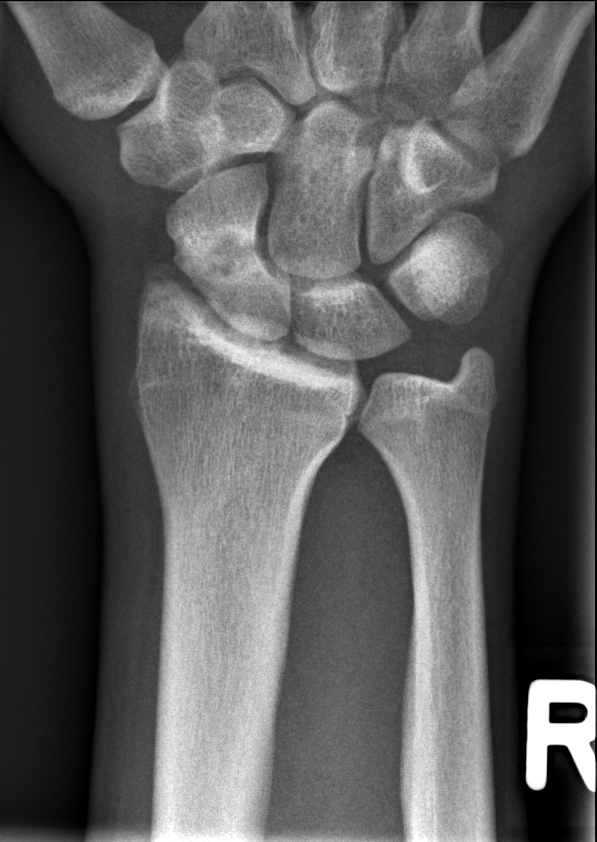
Frontal projection, right wrist XR, 17.5y M.
AO/OTA classification: 72B(b). Fx identified at (left=174, top=226, right=281, bottom=285).